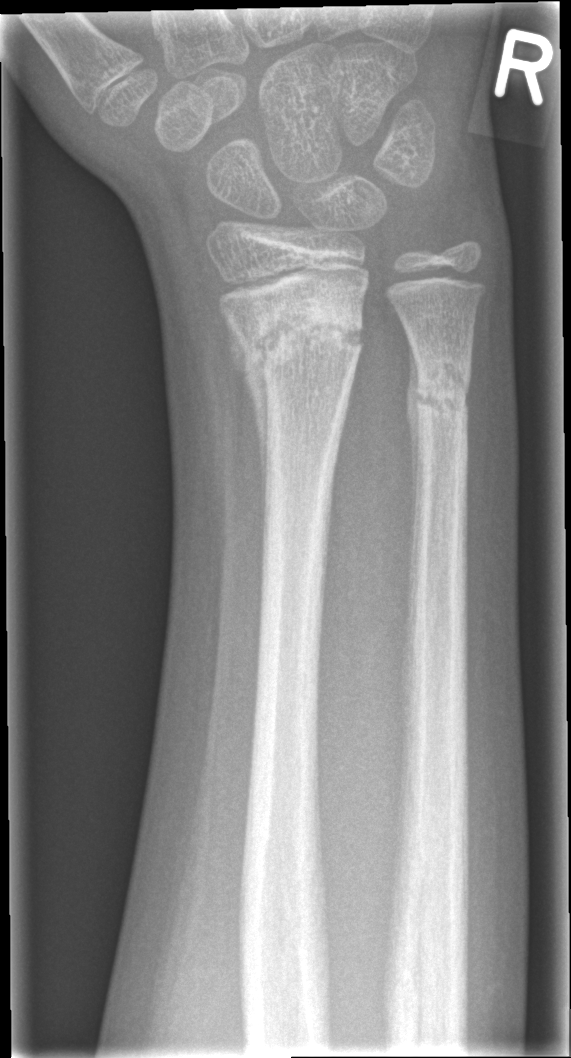

Right plain radiograph of the wrist, PA/AP, pediatric patient (male, age 11.5) —
* Two periosteal thickening at [234, 337, 266, 538]; [407, 347, 419, 543].
* Reduced bone mineral density.
* Fracture: [234, 302, 368, 403]; [409, 353, 473, 437].
* Fracture classified AO/OTA 23-M/3.1.